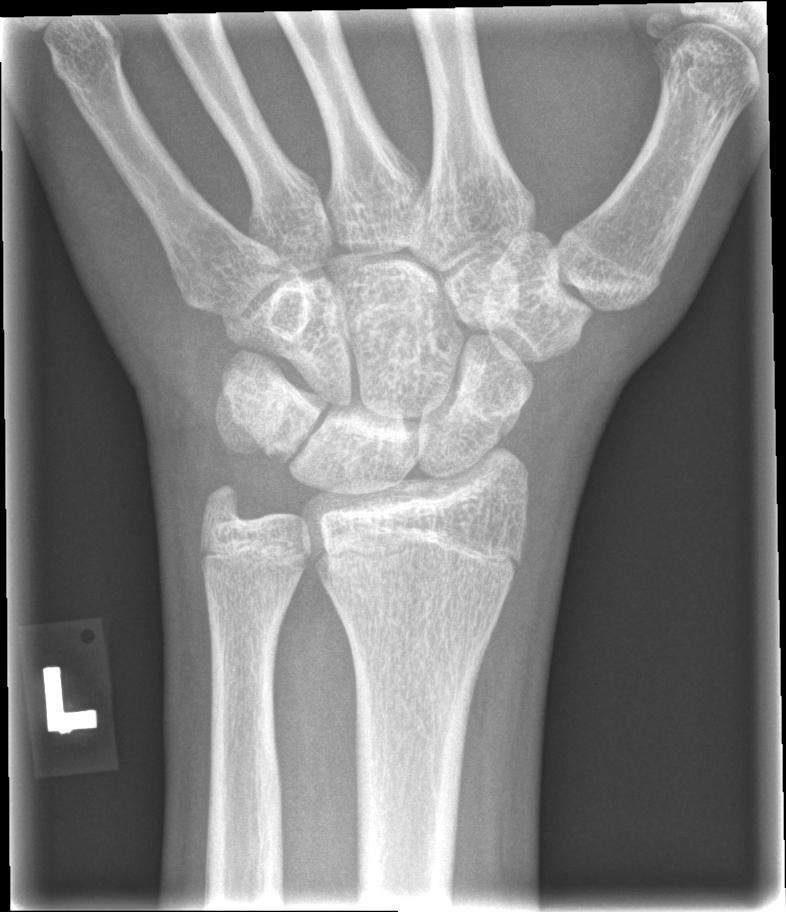
Posteroanterior projection | L wrist XR.
Fx = none labeled